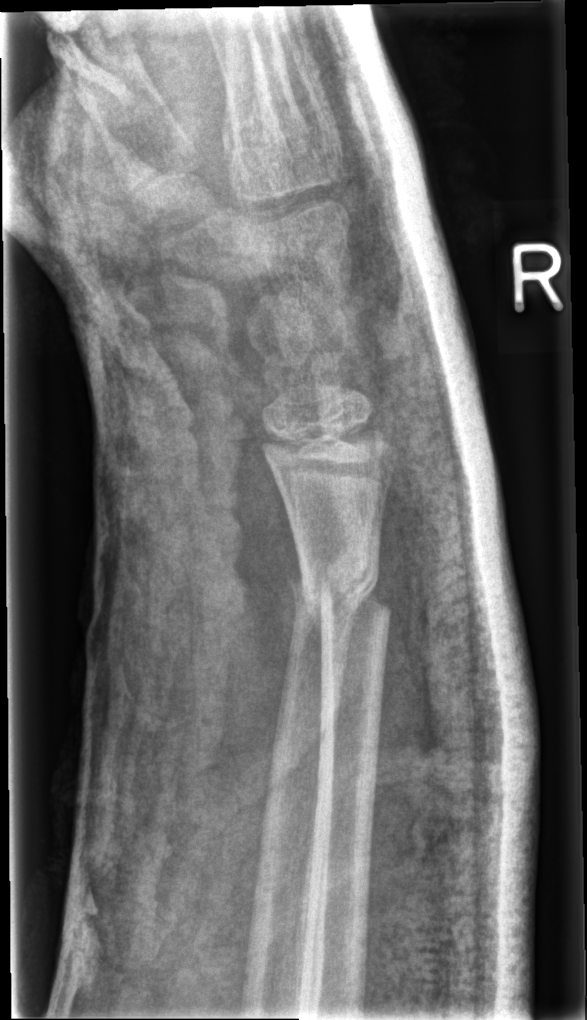
Lat projection, Rt pediatric wrist radiograph, follow-up, in cast —
AO/OTA = 23-M/3.1
Bone fracture = 1 @ bbox(285, 557, 395, 633)